Left wrist XR | AP view — 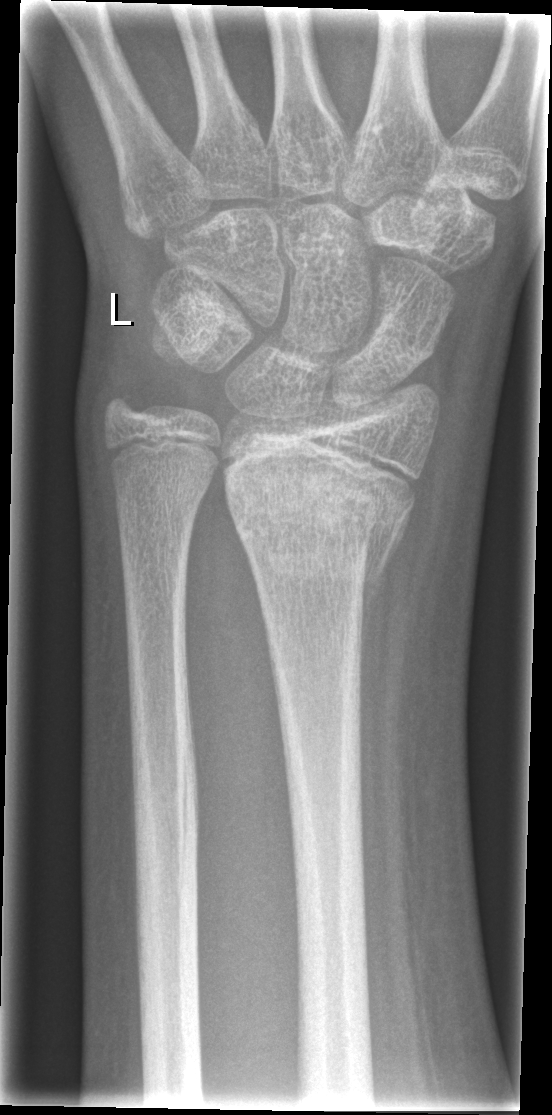
{"fracture": "228 466 417 590\n  99 381 157 436", "periostealreaction": "360 504 413 673", "osteopenia": "present", "ao": "23r-M/3.1; 23u-E/7"}